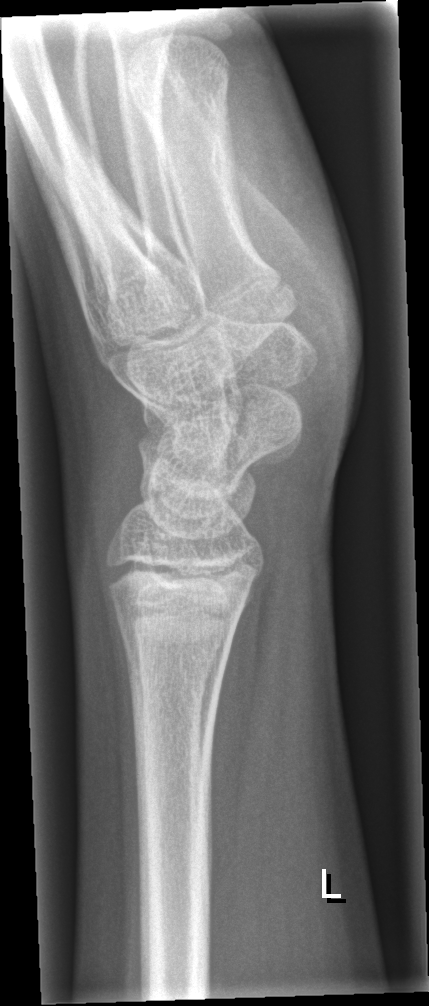 L plain radiograph of the wrist; lateral projection —
- No fracture bounding box.